L plain radiograph of the wrist, PA/AP view, image 69.6 mm wide: 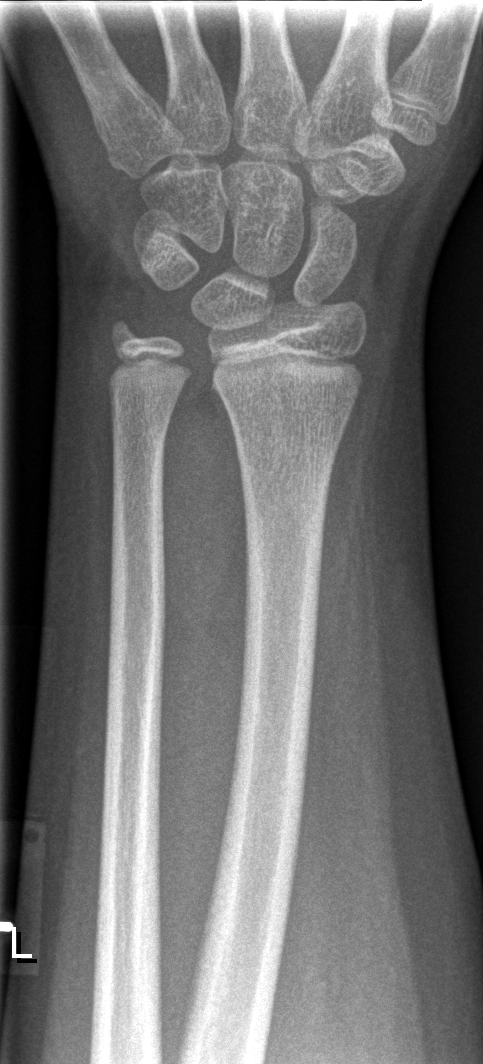
Fracture: none labeled.